AP projection | right plain radiograph of the wrist | index exam | image width 86.3 mm.
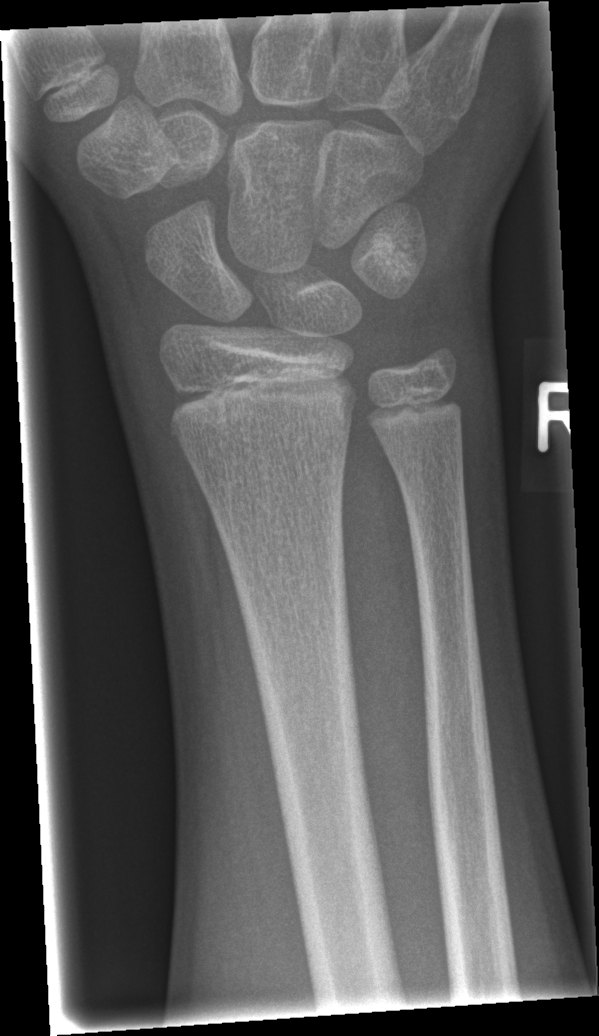
fracture = none labeled